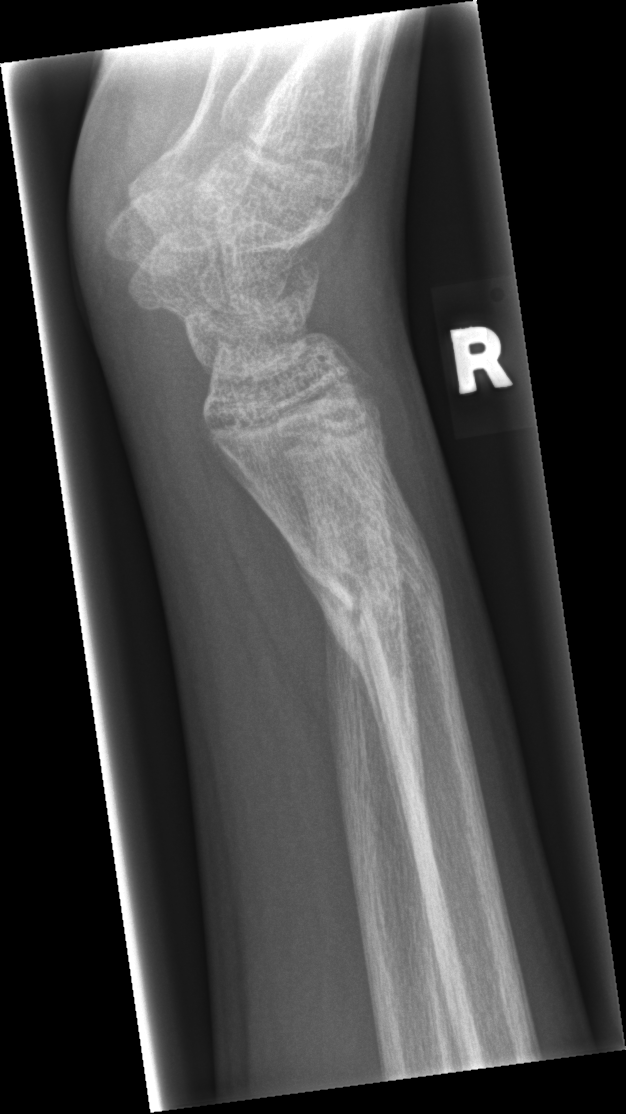

Right wrist X-ray, lateral projection
• AO code 23-M/3.1.
• One fracture at [x1=274, y1=484, x2=459, y2=683].
• Osteopenia.
• Periosteal new bone: [x1=269, y1=512, x2=419, y2=887].